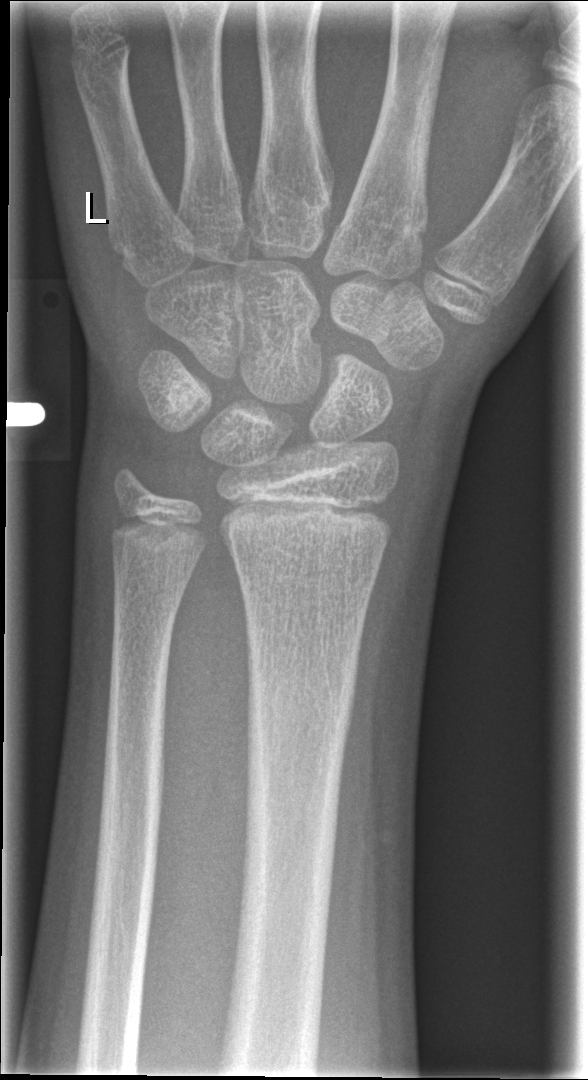
L wrist X-ray | frontal —
(coordinates are [x1, y1, x2, y2] in image pixels)
Fx = 1 @ [x1=239, y1=662, x2=360, y2=758]